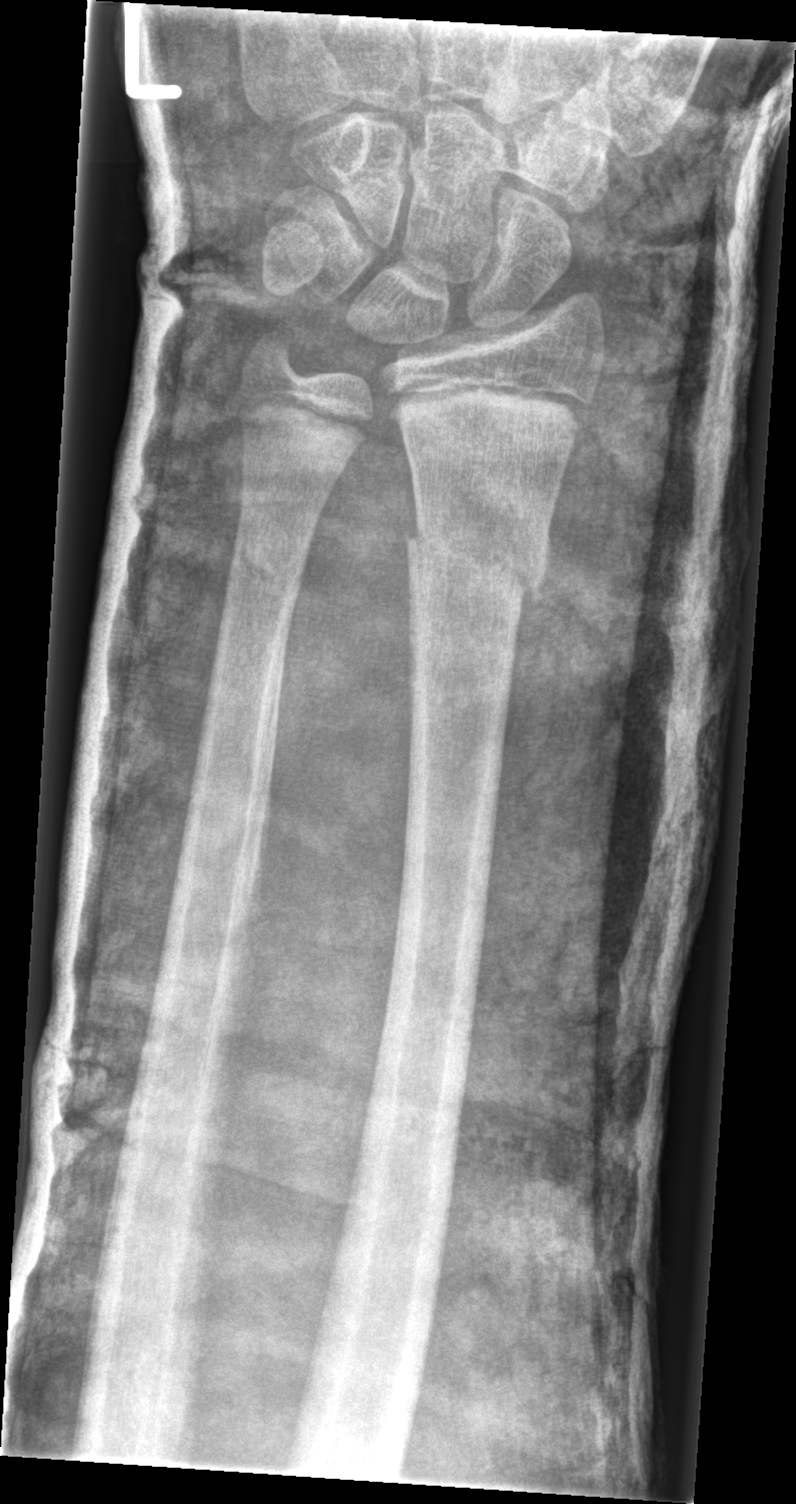 AP view, left wrist plain film, follow-up, cast present, acquired on Siemens:
  fracture: [x1=399, y1=506, x2=554, y2=619], [x1=219, y1=529, x2=307, y2=623], [x1=247, y1=316, x2=318, y2=382]